R plain radiograph of the wrist; AP projection; image width 73.2 mm. 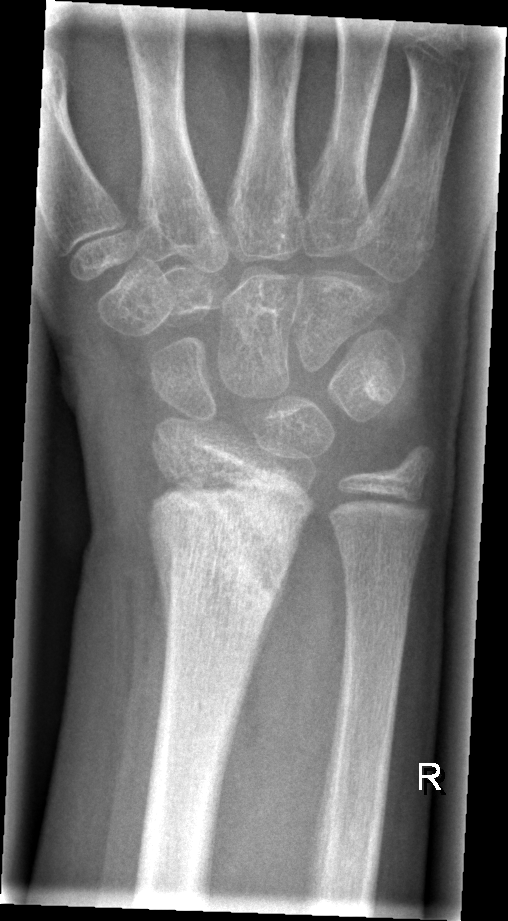
Periosteal thickening — 146,507,176,639.
AO/OTA classification: 23r-E/2.1.
Fracture: 144,472,312,617.
Osteopenia.